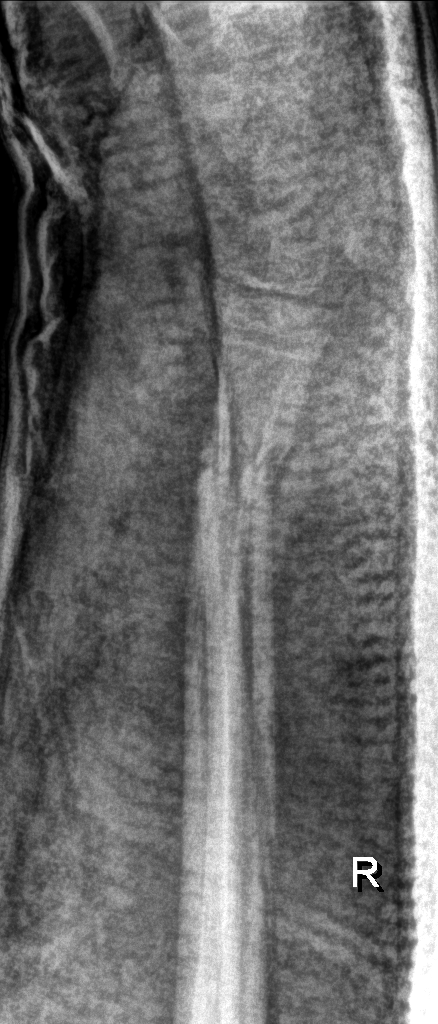
Lateral view, R wrist X-ray, age 10 y, boy, follow-up —
FINDINGS: (bounding boxes in image-pixel xyxy) One fracture at [x1=196, y1=420, x2=294, y2=526]. AO/OTA classification: 23-M/3.1.